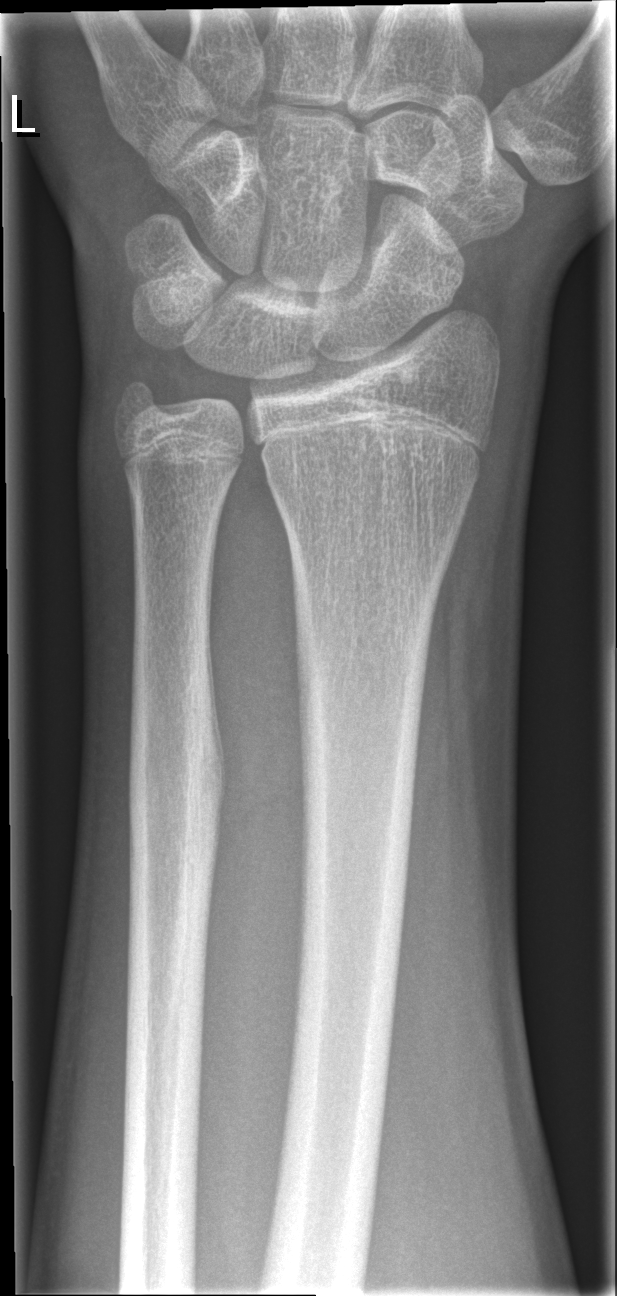

Posteroanterior projection, L plain radiograph of the wrist —
FINDINGS — No Fx annotated.